Rt wrist radiograph; lateral; 16-year-old boy; 702 by 1070 pixels: 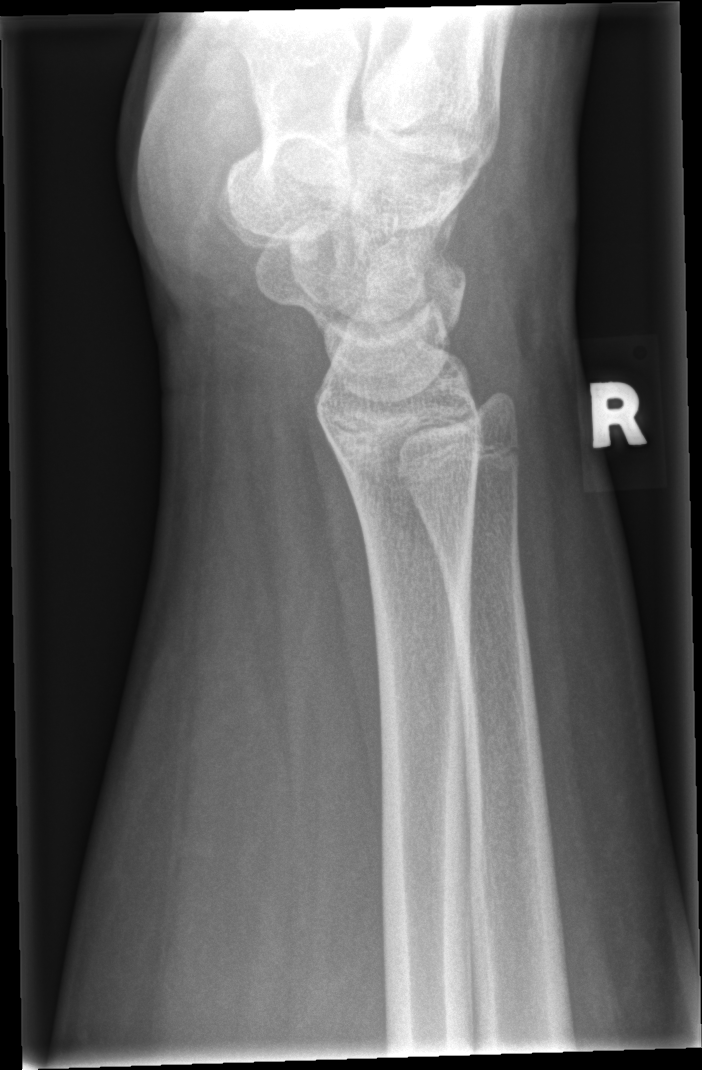 fracture = none labeled